PA/AP view · right plain radiograph of the wrist · index exam · equivocal findings · image 77.9 mm wide · image size 541x1134. 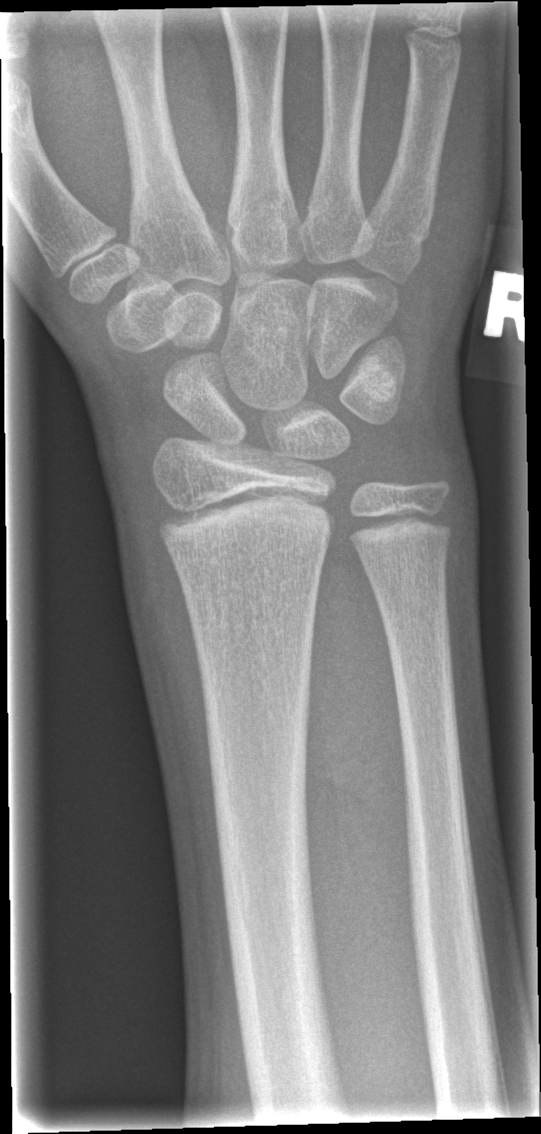 Boxes as x1,y1,x2,y2 (top-left / bottom-right, pixel units). Bone fracture — (left=154, top=483, right=335, bottom=546). AO code 23r-E/1.